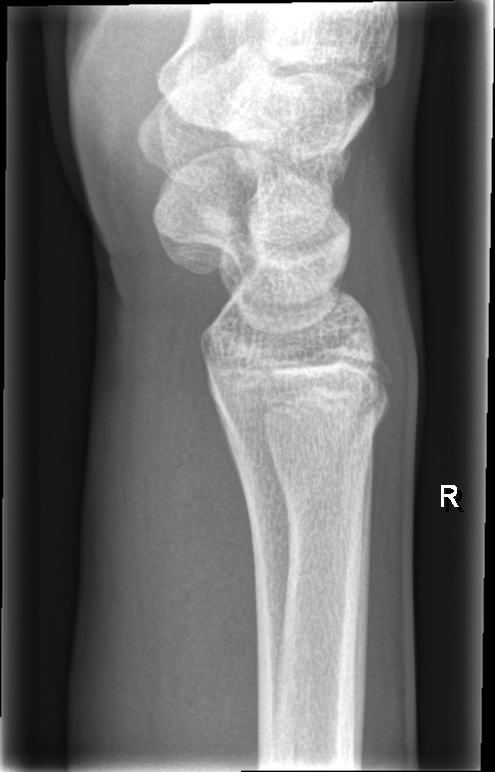 Lat projection | R wrist plain film | boy, 15.7 yo —
(coordinates are [x1, y1, x2, y2] in image pixels)
AO/OTA = 23r-M/2.1
fracture = [x1=209, y1=383, x2=393, y2=458]
pronator quadratus fat-pad sign = [x1=150, y1=355, x2=255, y2=761]